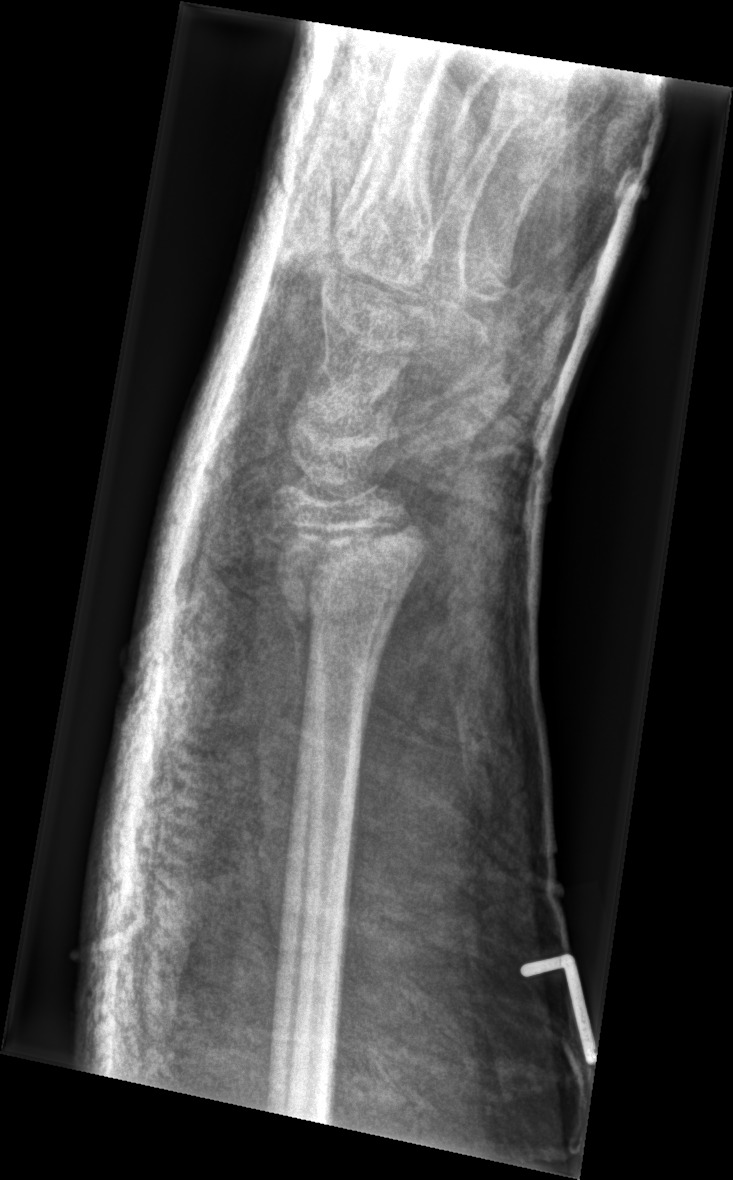
Lat, left wrist X-ray, 105.6 mm image width —
One fracture at bbox(275, 560, 406, 640).